AP view | left wrist X-ray | follow-up | in cast: 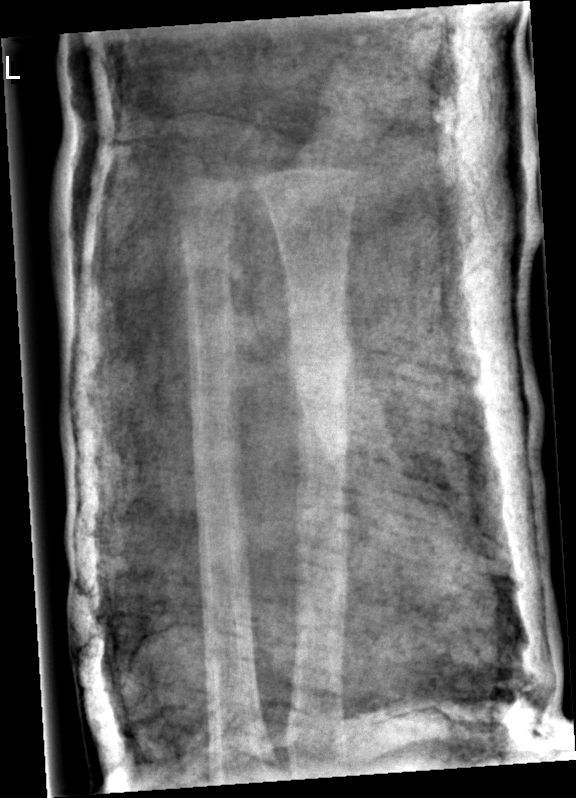
- Boxes as x1,y1,x2,y2 (top-left / bottom-right, pixel units).
- Fx identified at [x1=283, y1=318, x2=360, y2=402].
- AO code 22r-D/2.1; 23u-M/2.1.